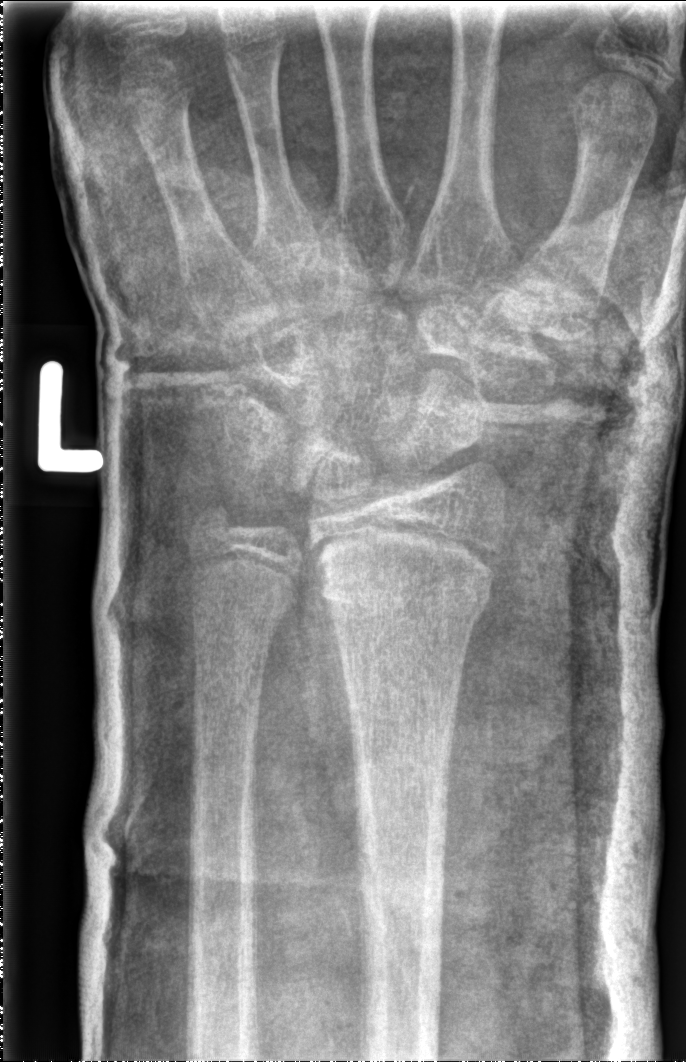 Posteroanterior view | L wrist plain film | follow-up study —
* Pixel coordinates, top-left origin, xyxy.
* One bone fracture at bbox(319, 564, 494, 630).